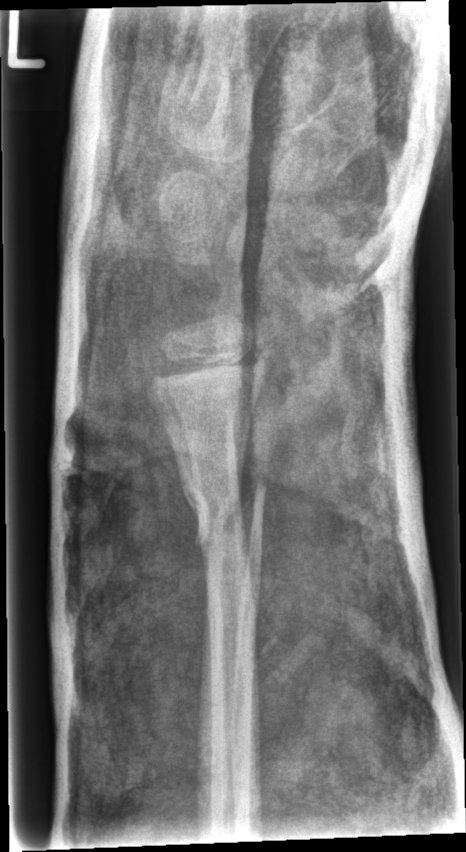 Lat view; L wrist X-ray; pediatric patient (male, age 6.1); imaged through cast —
AO code: 23-M/3.1
Fx: bbox(178, 459, 268, 599)